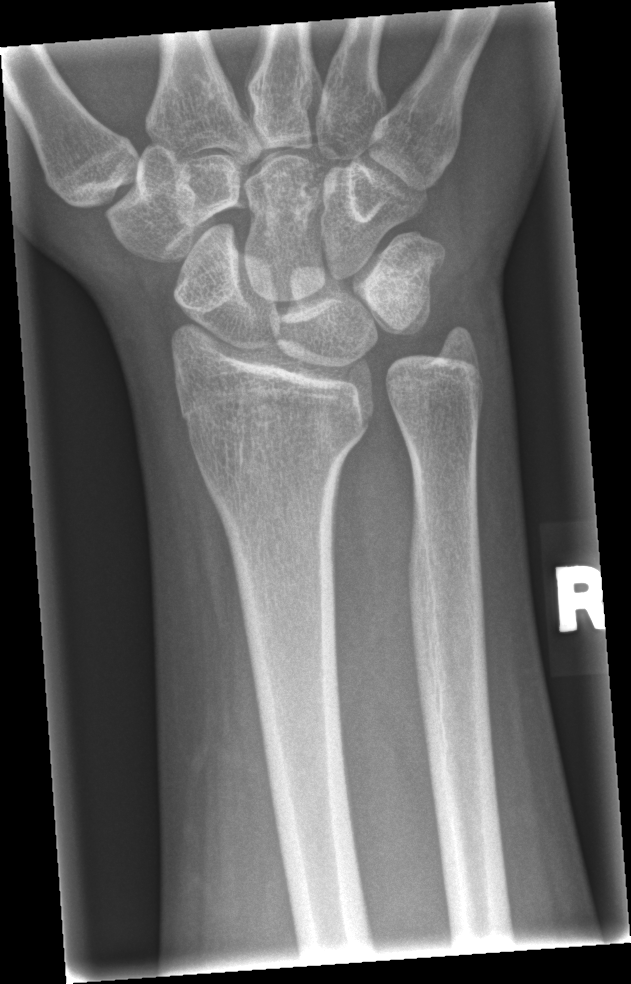 Frontal | right pediatric wrist radiograph | 15.8-year-old female
AO/OTA = 23r-M/2.1
Fx = present but not clearly seen in this view